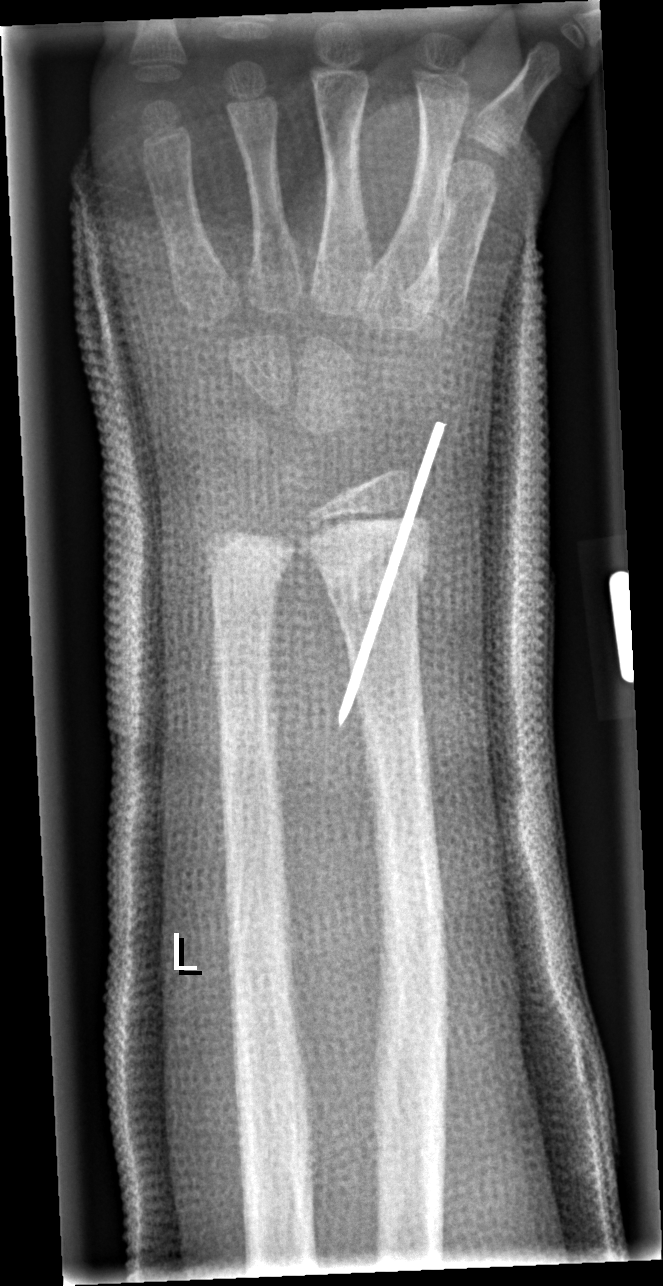 L pediatric wrist radiograph | AP projection | male, 5.8 yo | in cast | 663 x 1286 px
{"fracture": "2 @ 322 537 432 617; 204 534 294 595", "metal": "337 418 450 731", "ao": "23r-M/3.1; 23u-M/2.1"}